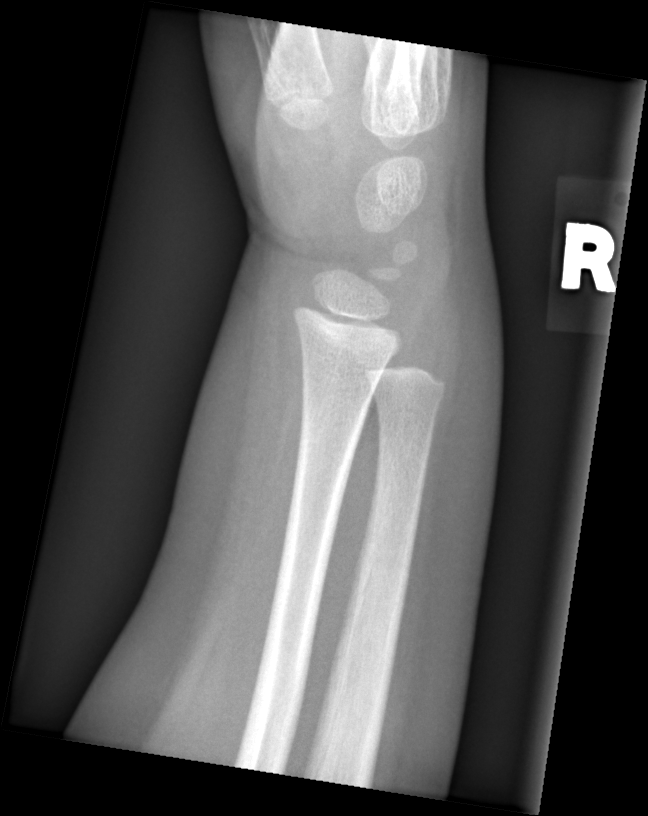
Lat view, R wrist XR, presentation radiograph.
Bone fracture: none labeled